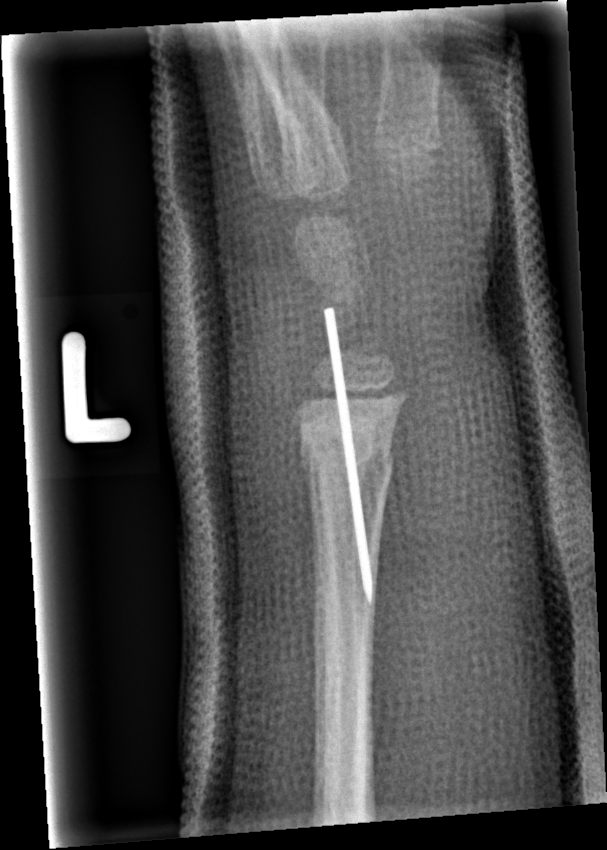
Lateral view; left plain radiograph of the wrist; in cast:
Hardware = 1 @ 321 304 375 608
Bone fracture = 1 @ 297 422 397 482